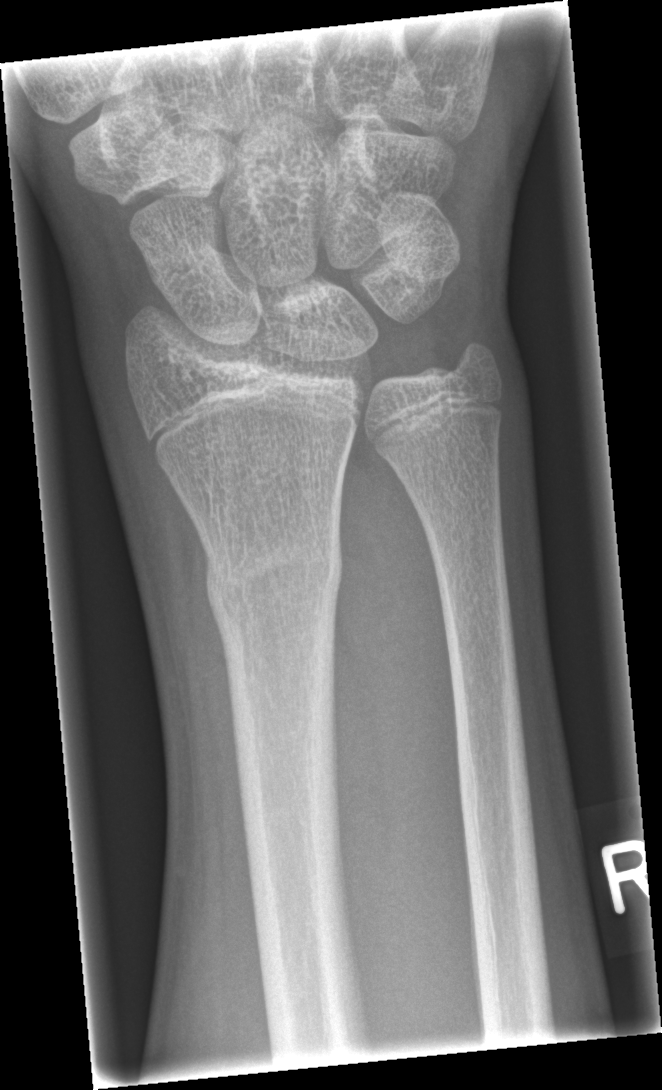 Frontal view, right wrist XR, boy, 15.9 yo, index exam, image 95.3 mm wide:
* One Fx at <201,531>-<346,631>.
* AO/OTA classification: 23r-M/2.1.